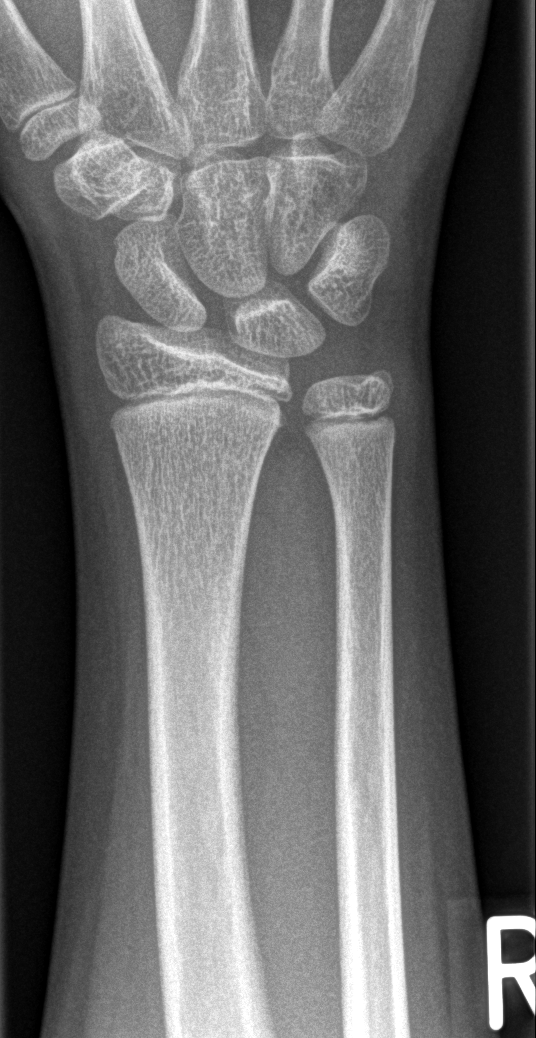 R plain radiograph of the wrist | PA/AP
Findings: Fracture: none labeled.